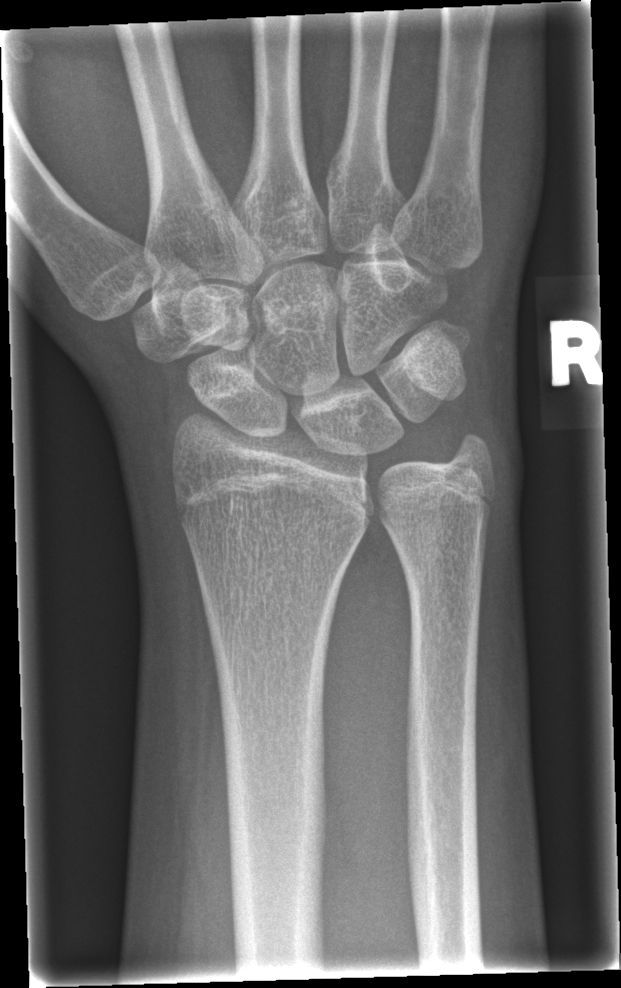 PA/AP projection · R wrist XR · girl, 15.7 yo
{"fracture": "none labeled"}